Rt plain radiograph of the wrist; lateral projection; 10.8-year-old boy. 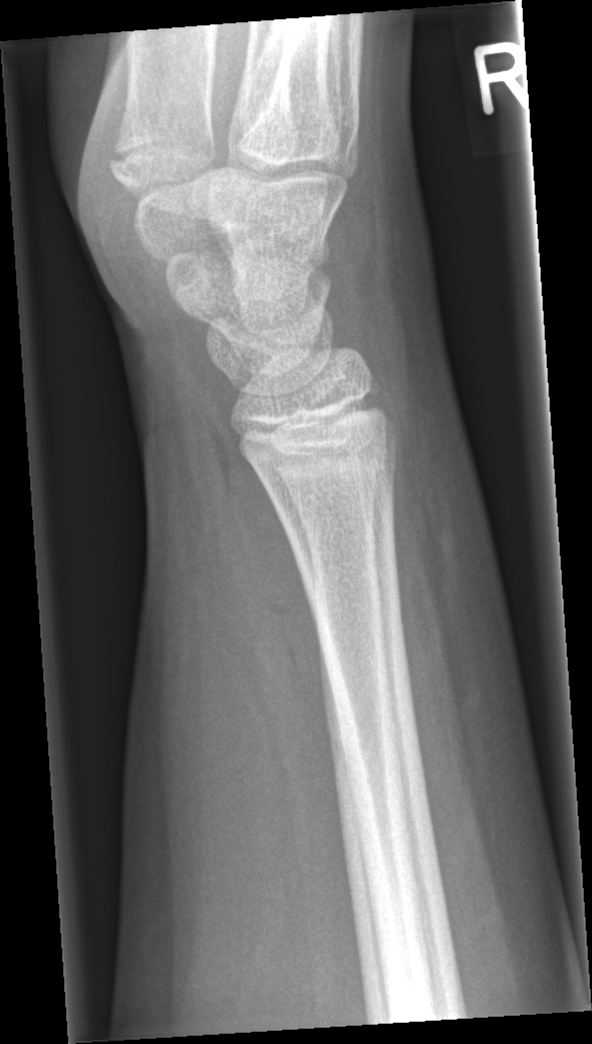
FINDINGS — Fracture present but not clearly seen in this view.